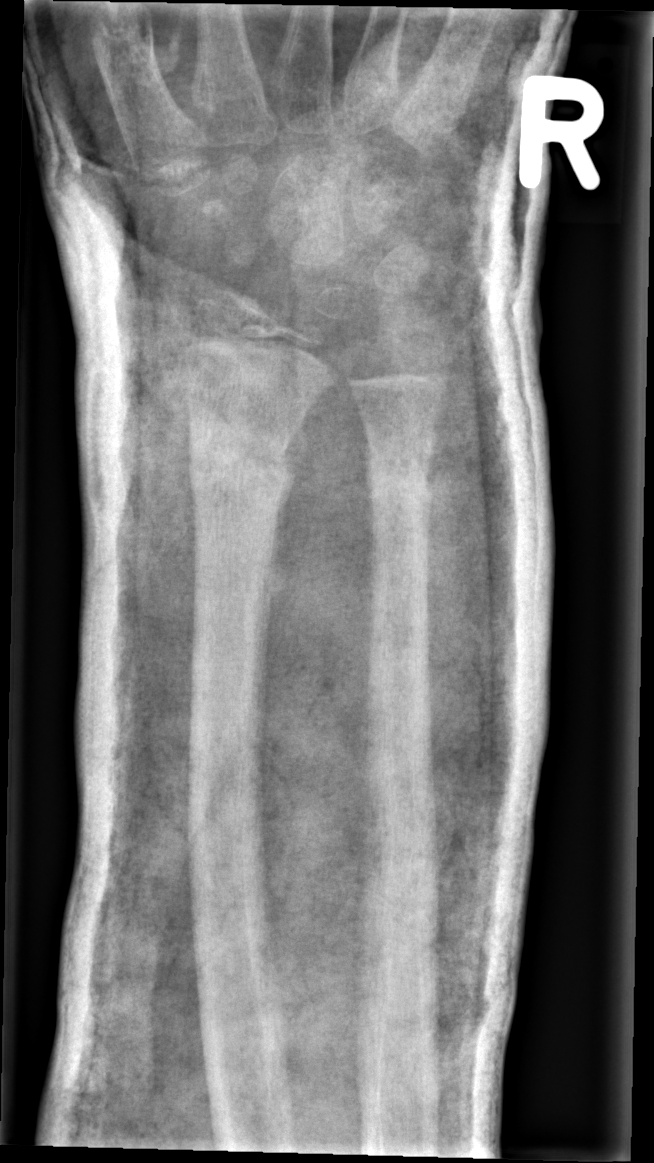 Rt wrist radiograph | PA/AP | 7y M | cast present | image size 654x1163:
(pixel coordinates, top-left origin, xyxy)
fracture: 2 @ <182,438>-<297,513>, <359,460>-<438,512>